PA view · left wrist XR · 6.6-year-old male · presentation radiograph · image width 75.5 mm · image size 524x788 —

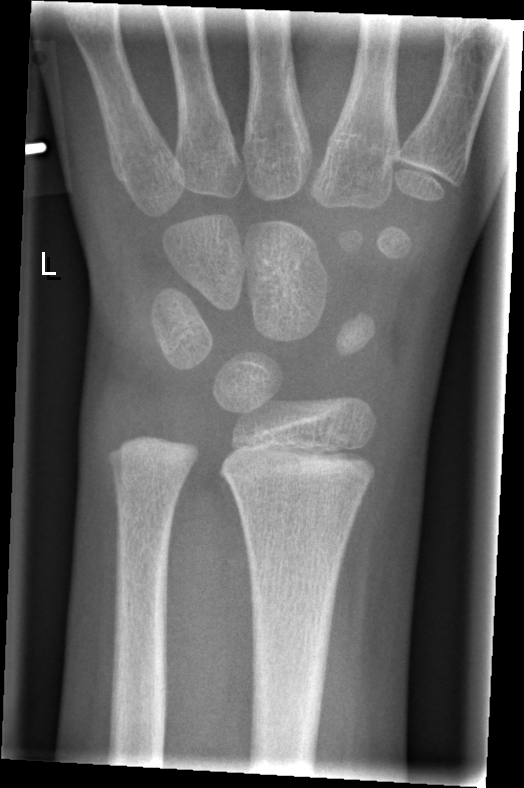 Q: Is there a fracture?
A: Fracture: none labeled